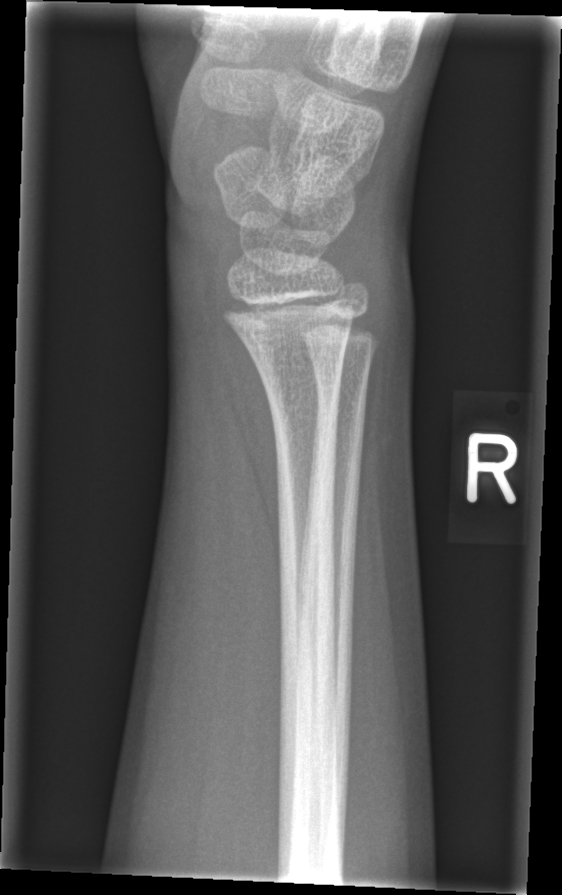 Rt wrist XR; lateral view; age 8.5 y, boy; index exam
No fracture annotation.